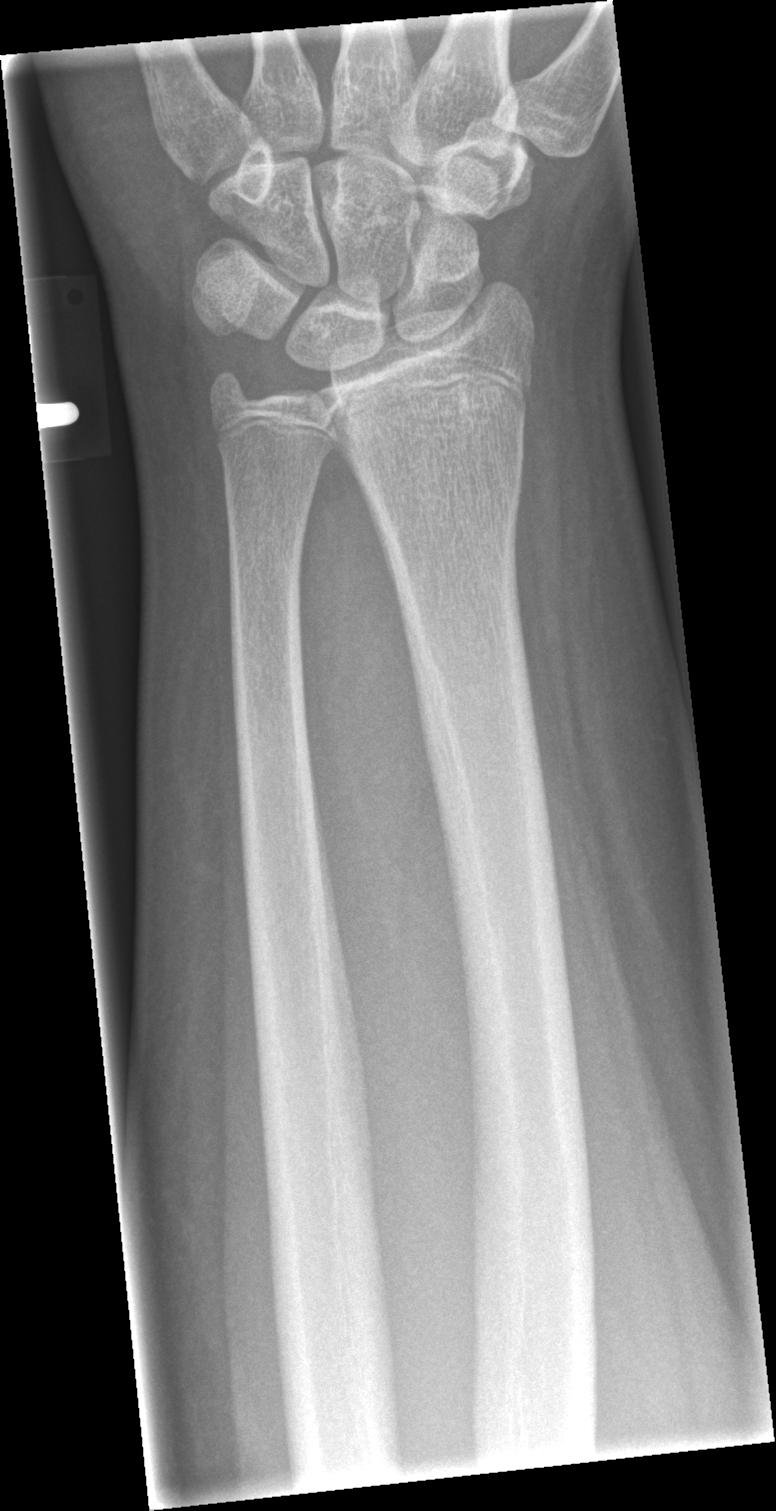
PA projection, left wrist plain film, pediatric patient (boy, age 14), index exam —
{"fracture": "none labeled"}